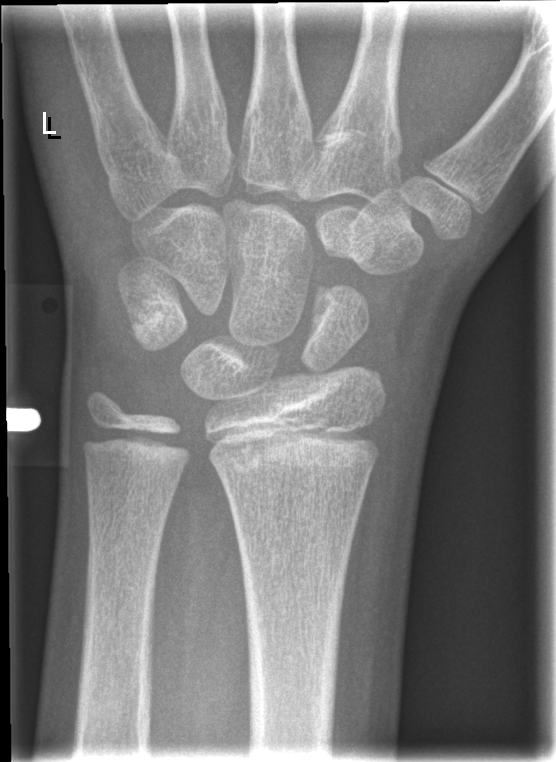
Left wrist plain film, PA view, initial study, 556x762.
Q: Locate any fractures.
A: No Fx annotated